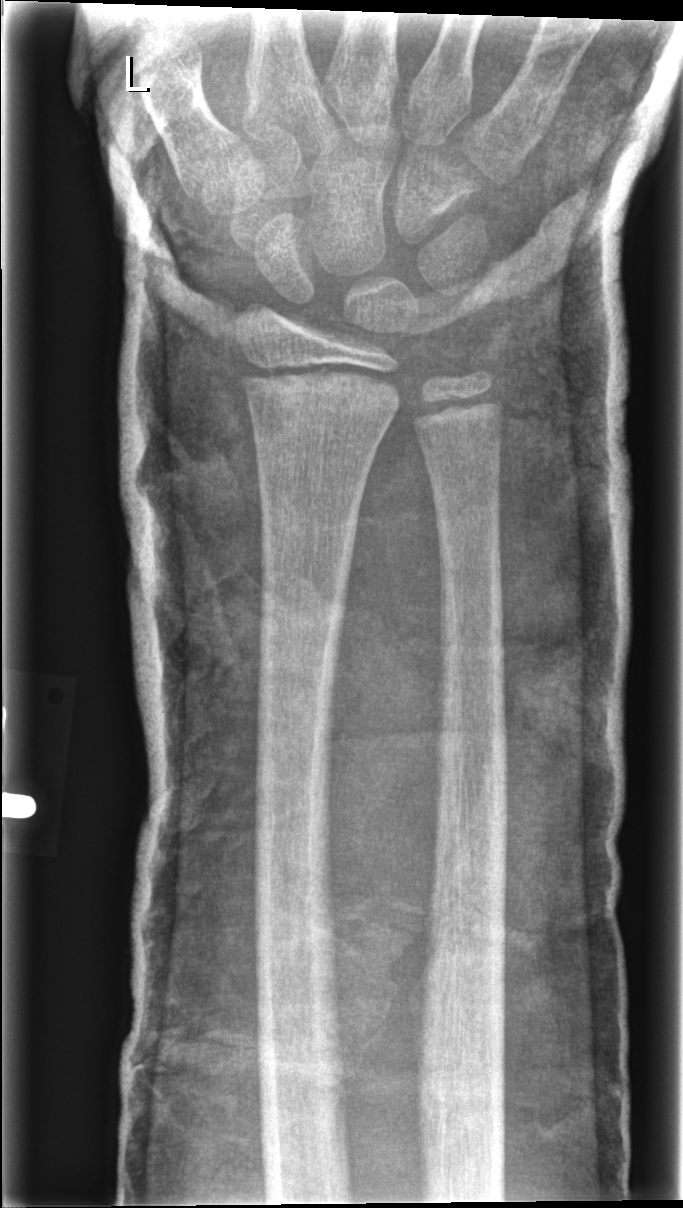 Left wrist plain film, PA, imaged through cast, 683 x 1208 px.
FINDINGS — (coordinates are [x1, y1, x2, y2] in image pixels) Fracture: 235 355 403 430. AO code 23r-E/2.1.